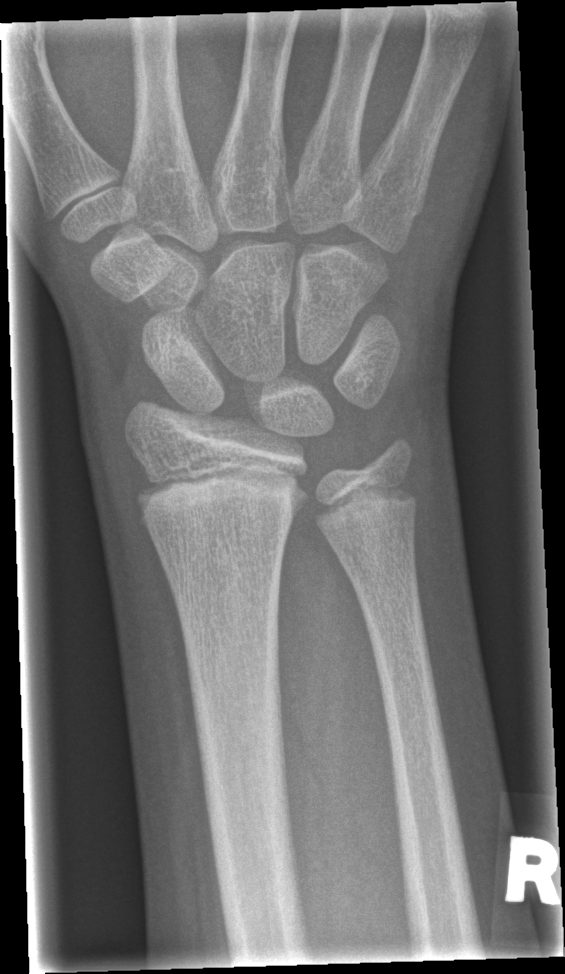
Right wrist XR | AP | 10.3y M | image 81.4 mm wide.
FINDINGS — Fracture: none labeled.